PA view · Lt wrist plain film · girl, 14.3 yo · 462 by 1404 pixels
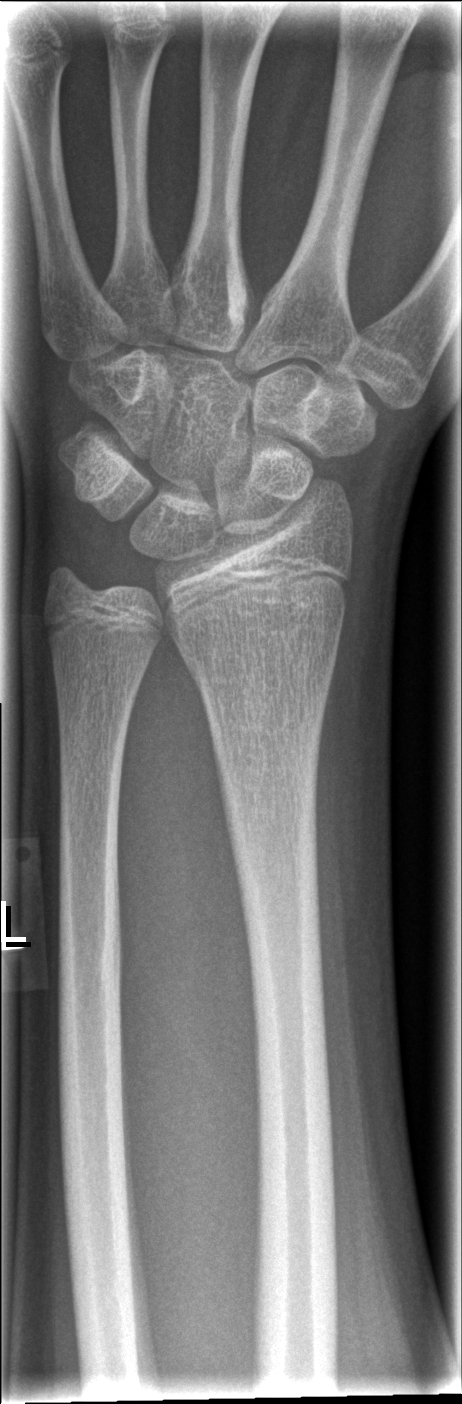 fracture: none labeled